PA/AP projection | Rt wrist radiograph | Siemens.
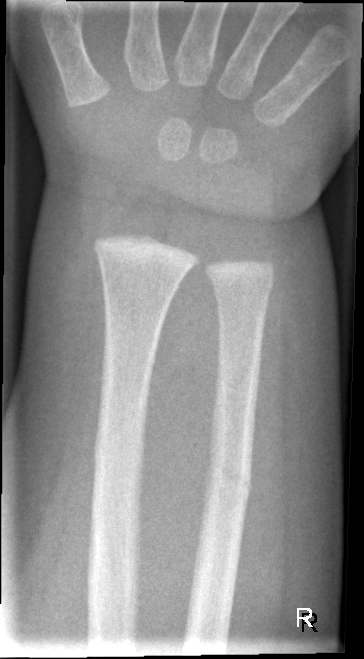   # coordinates are [x1, y1, x2, y2] in image pixels
  fracture: 203,450,258,504; 91,435,147,478
  ao: 22-D/2.1